Frontal view, Rt wrist XR, 7.9y F, index exam —
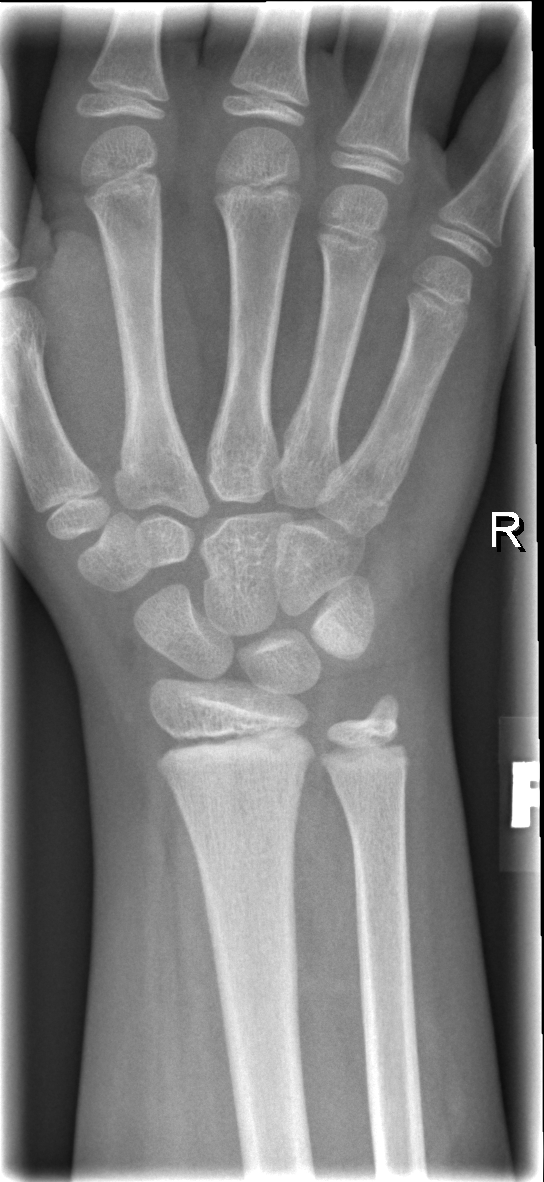
{
  "fracture": "none labeled"
}